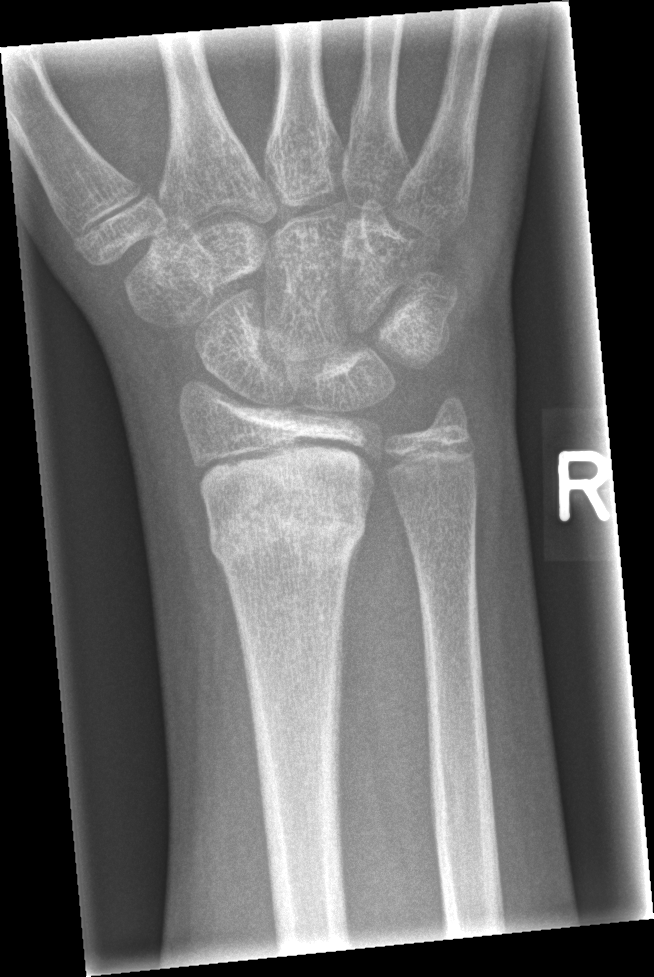 Rt wrist XR, PA/AP view, girl, 12.9 yo, image size 654x977 —
Periosteal thickening identified at (left=340, top=535, right=365, bottom=691) (left=212, top=553, right=241, bottom=651). AO code 23r-M/3.1. Fracture — (left=203, top=483, right=370, bottom=576).